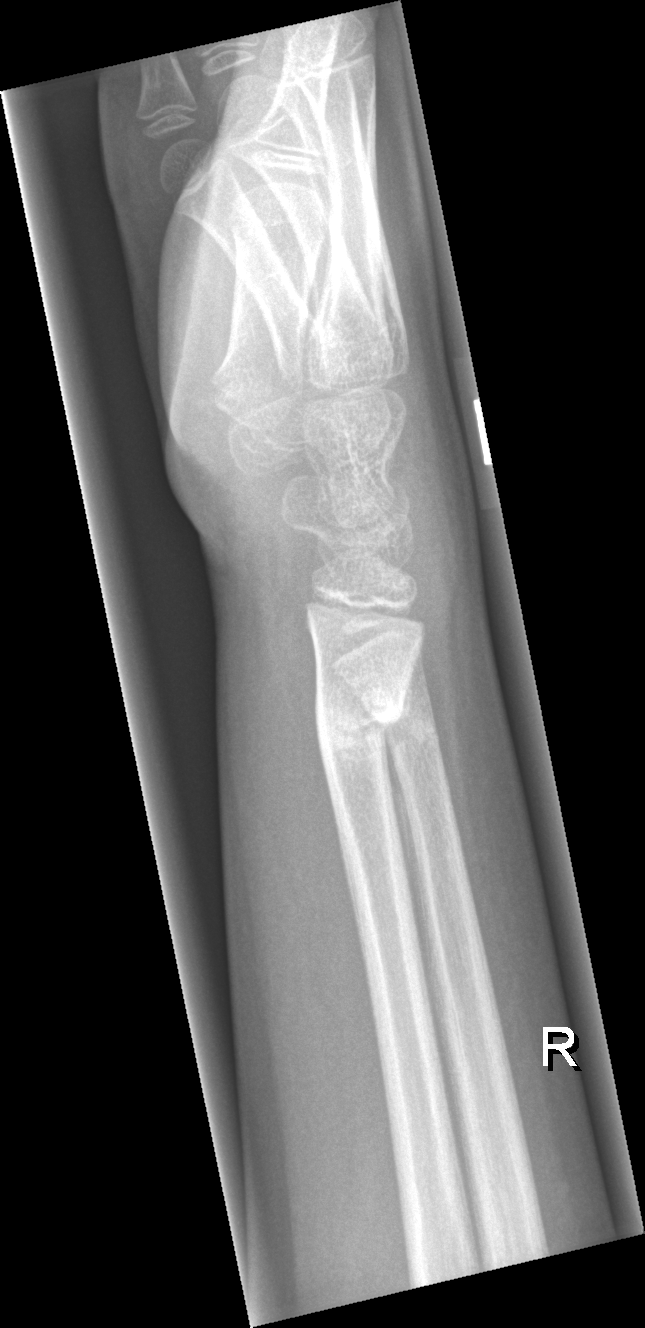
Lat projection, Rt wrist radiograph —
Coordinates are [x1, y1, x2, y2] in image pixels.
Fracture identified at (310, 689, 413, 767), (370, 702, 445, 758).
One soft-tissue swelling at (391, 355, 477, 707).
Reduced bone mineral density.